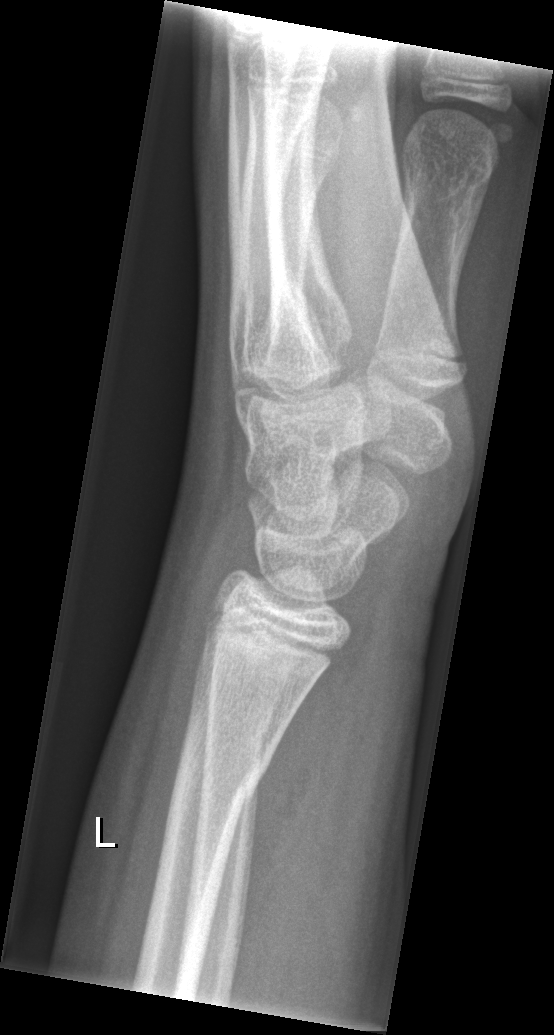 Lateral view; L wrist plain film; acquired on Siemens.
Pixel coordinates, top-left origin, xyxy. Positive pronator fat-pad sign — (left=239, top=618, right=350, bottom=936). Fracture: (left=165, top=747, right=266, bottom=821).